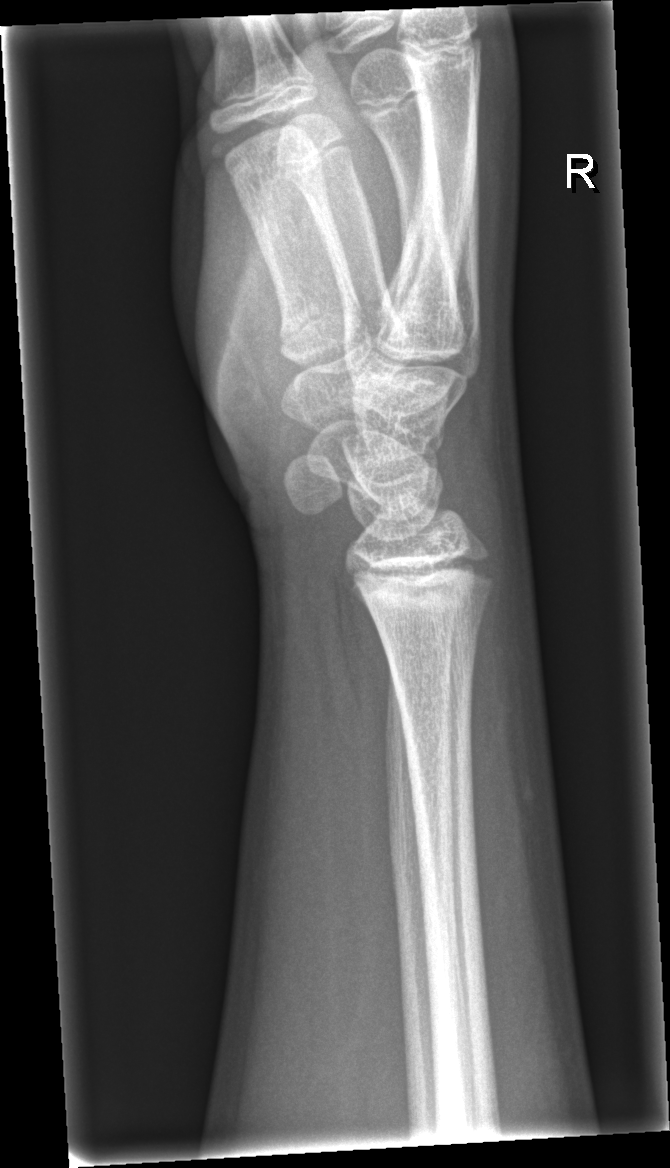 Right wrist X-ray, lateral view, pediatric patient (girl, age 11), presentation radiograph, acquired on Siemens, 96.5 mm image width, 670 by 1168 pixels.
Q: Any fracture seen?
A: No fracture annotation